Frontal view | L pediatric wrist radiograph | 7.9y F | follow-up study — 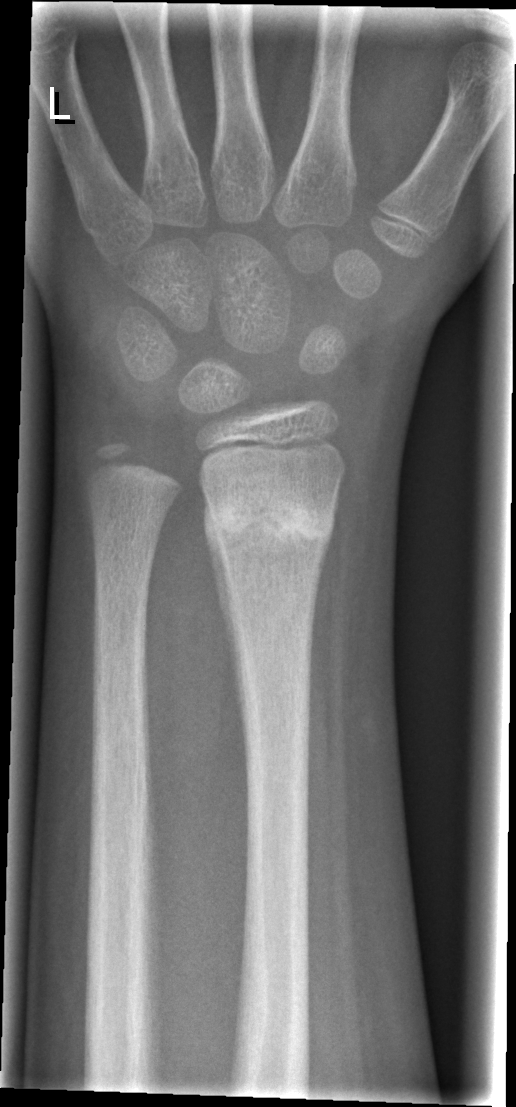 Osteopenia: present
AO/OTA: 23r-M/3.1
Periosteal reaction: 1 @ bbox(201, 491, 249, 745)
Fx: bbox(200, 485, 336, 566)